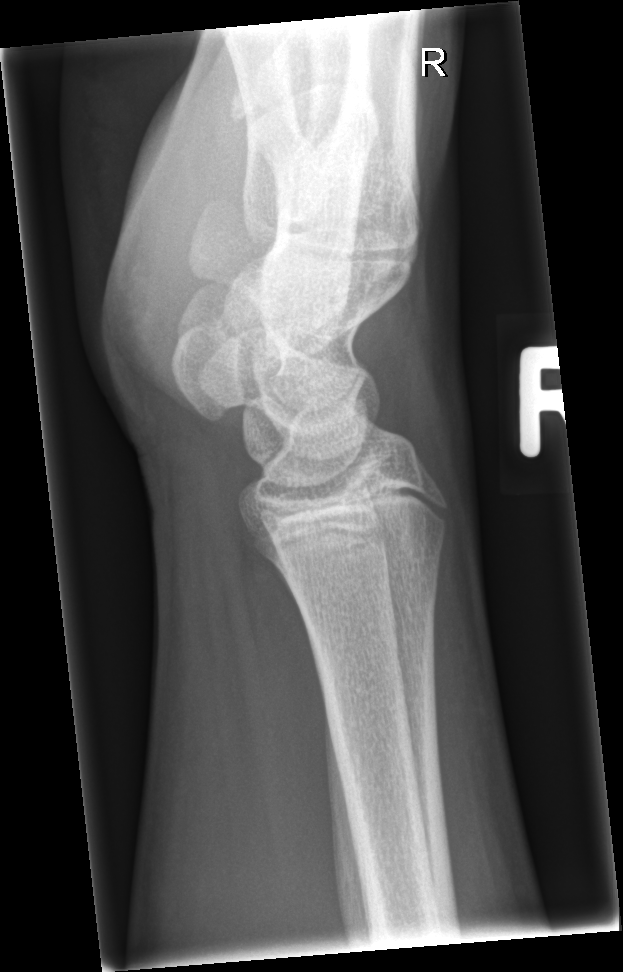 Right wrist XR | lat view:
FINDINGS: Fracture: none labeled.